Left wrist plain film · posteroanterior view · 15.6-year-old male:
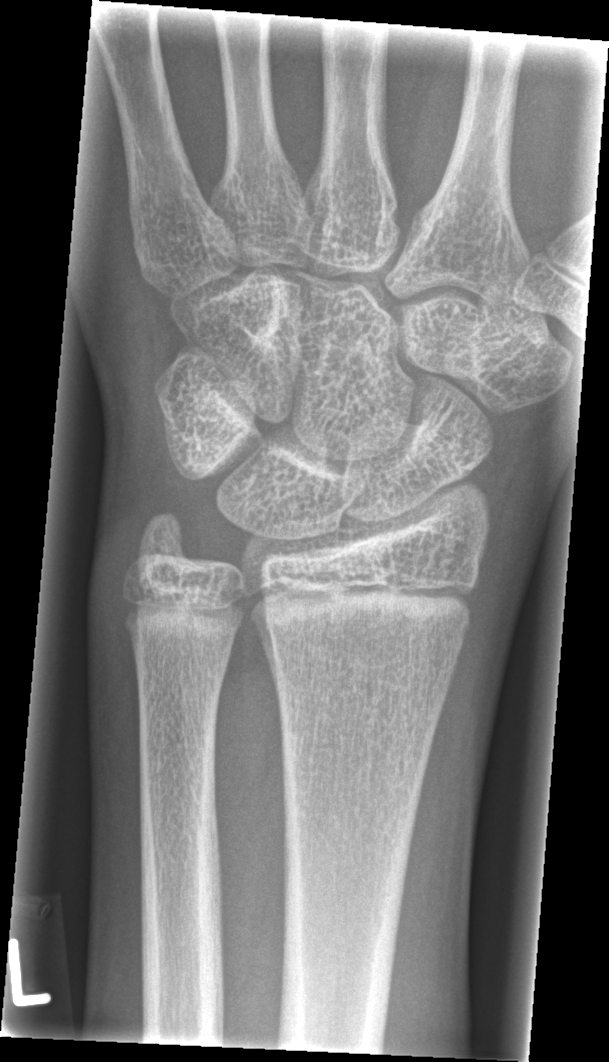 No Fx annotated.